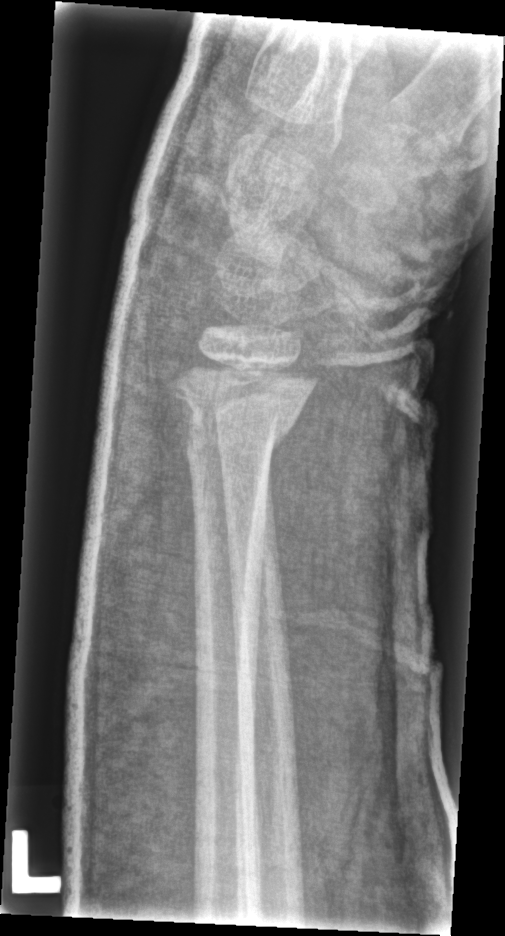

Left wrist XR · lat view.
{
  "ao": "23r-M/3.1",
  "fracture": "163 371 317 475"
}